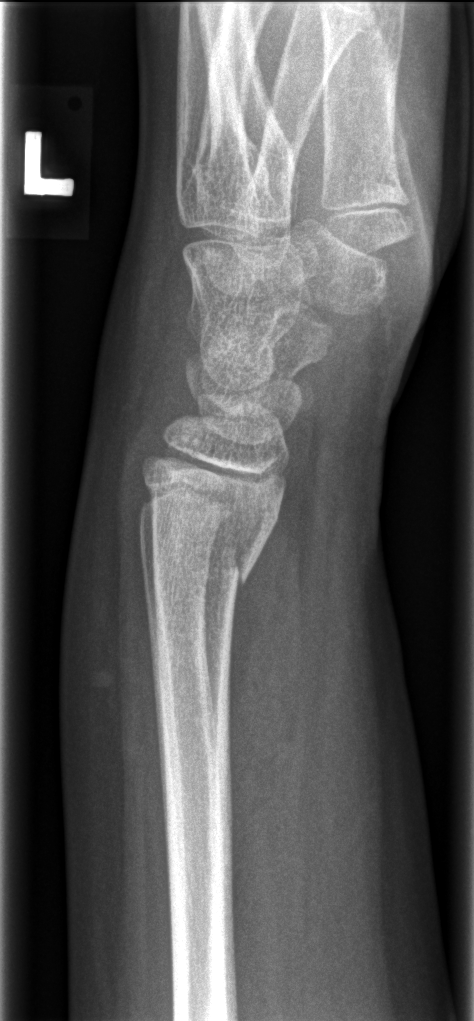 Lat projection; Lt pediatric wrist radiograph; presentation radiograph; acquired on Siemens.
(pixel coordinates, top-left origin, xyxy)
Q: Fracture present?
A: One fracture at [140, 519, 264, 605]
Q: Pronator fat-pad sign?
A: Positive pronator fat-pad sign identified at [224, 506, 315, 839]